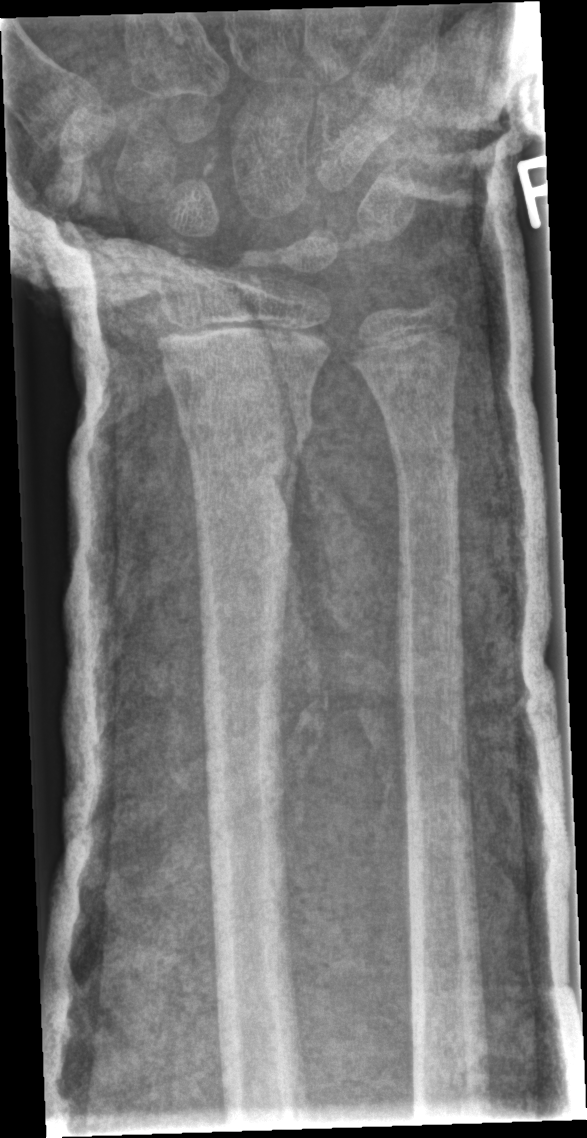 Posteroanterior view; right plain radiograph of the wrist; subsequent exam; acquired on Siemens
FINDINGS: Two bone fractures at 175 398 317 460
  383 427 465 486. AO/OTA classification: 23-M/2.1.